Lateral view · left wrist plain film · 410 x 827 px:
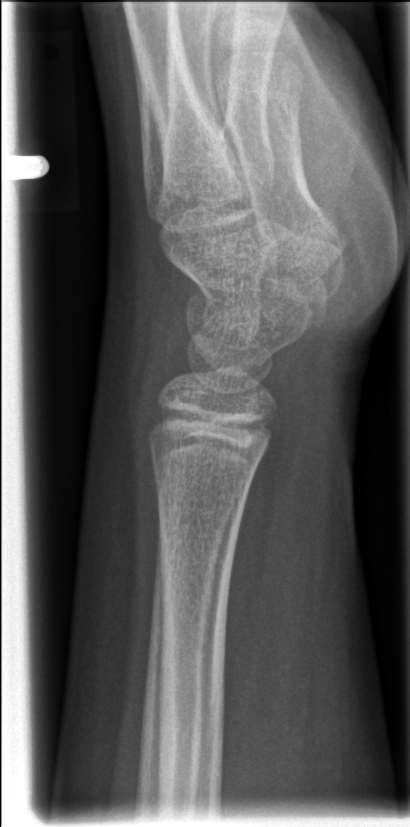 No fracture labeled.